Rt pediatric wrist radiograph · lateral view · 13.6y M · 672x1162
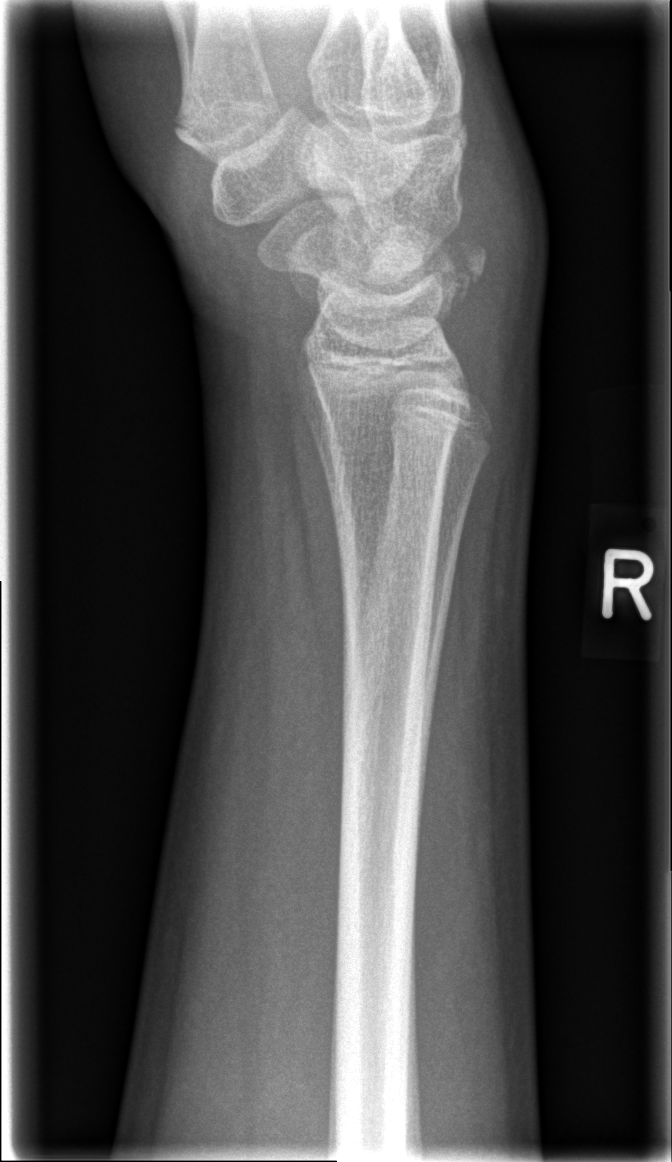
ao: 76.2.A
softtissue: (left=464, top=151, right=539, bottom=407)
fracture: 1 @ (left=434, top=215, right=493, bottom=343)